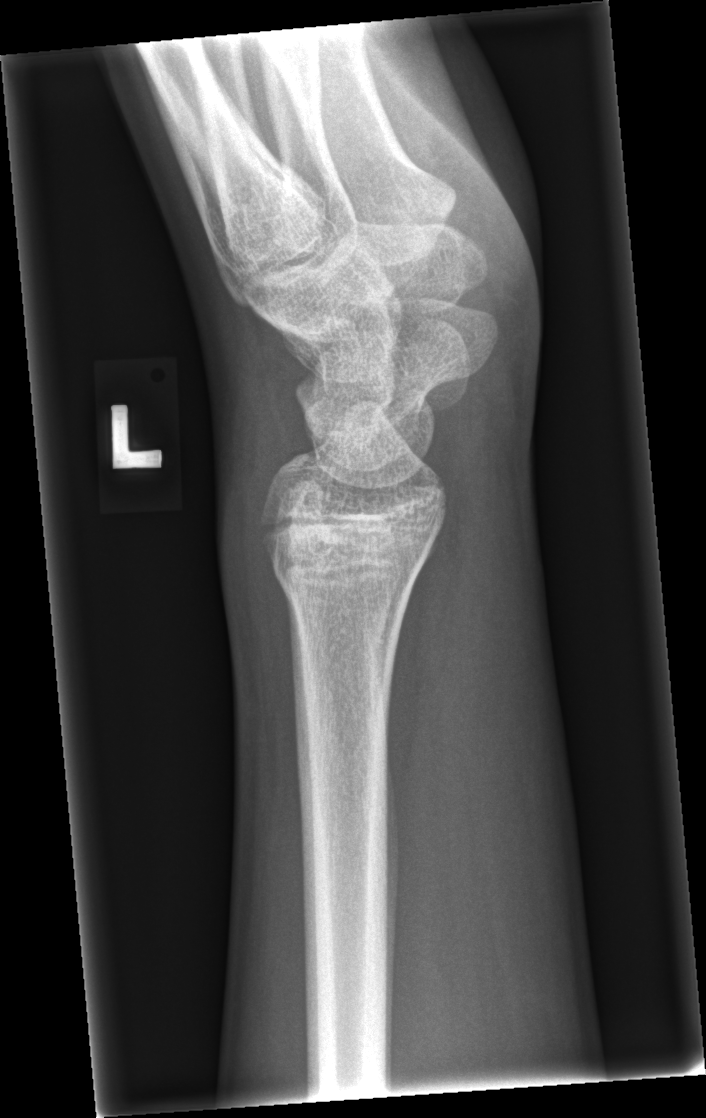
Lateral view · Lt wrist XR —
FINDINGS — (boxes as x1,y1,x2,y2 (top-left / bottom-right, pixel units)) Fracture: <270,542>-<432,629>. Fracture classified AO/OTA 23r-M/2.1. Soft-tissue finding identified at <210,418>-<289,676>.